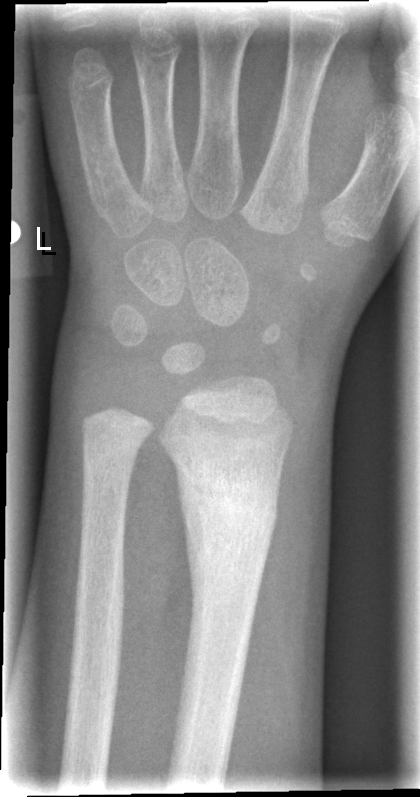
Posteroanterior view; Lt wrist XR; 3.7y F —
AO/OTA = 23r-M/3.1; 23u-M/2.1
bone fracture = 1 @ (182, 479, 279, 576)